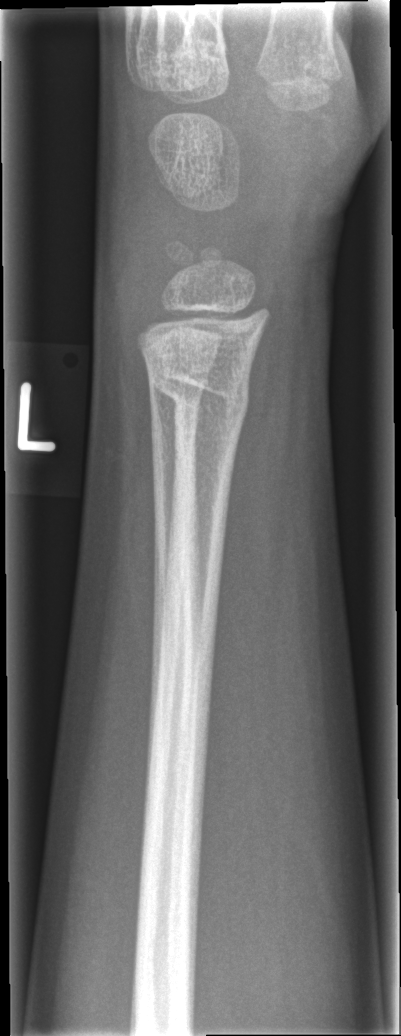 Left wrist XR · lateral view —
- Fracture classified AO/OTA 23r-M/2.1.
- One bone fracture at (left=147, top=361, right=255, bottom=430).